AP view | right wrist X-ray | pediatric patient (boy, age 10.8) | image size 631x1062: 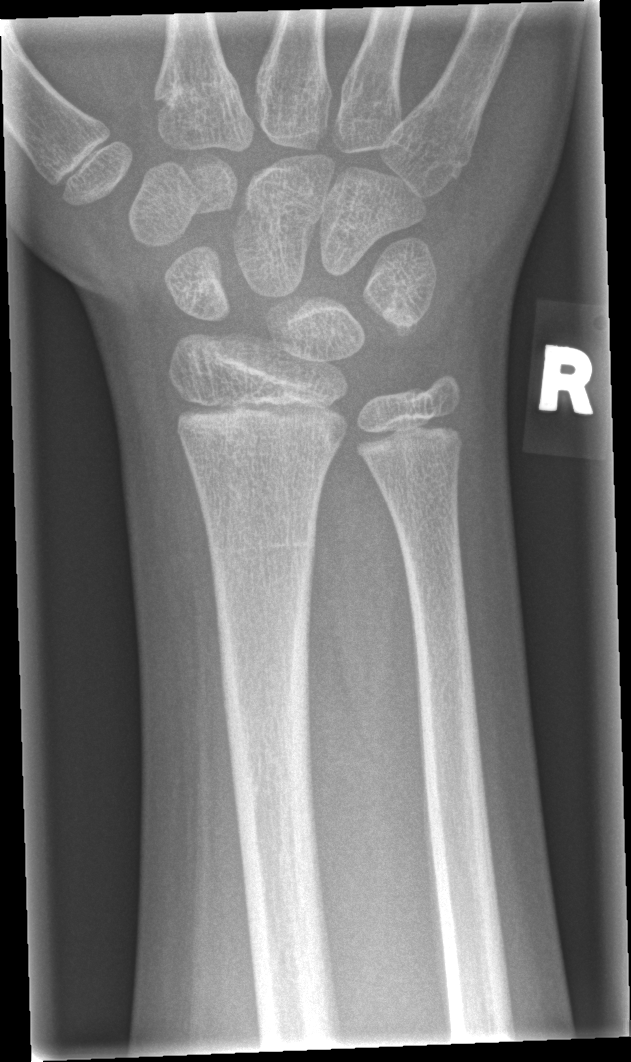

* Fracture present, but no bounding box because it is not clearly seen in this view.
* AO code 23r-M/2.1.